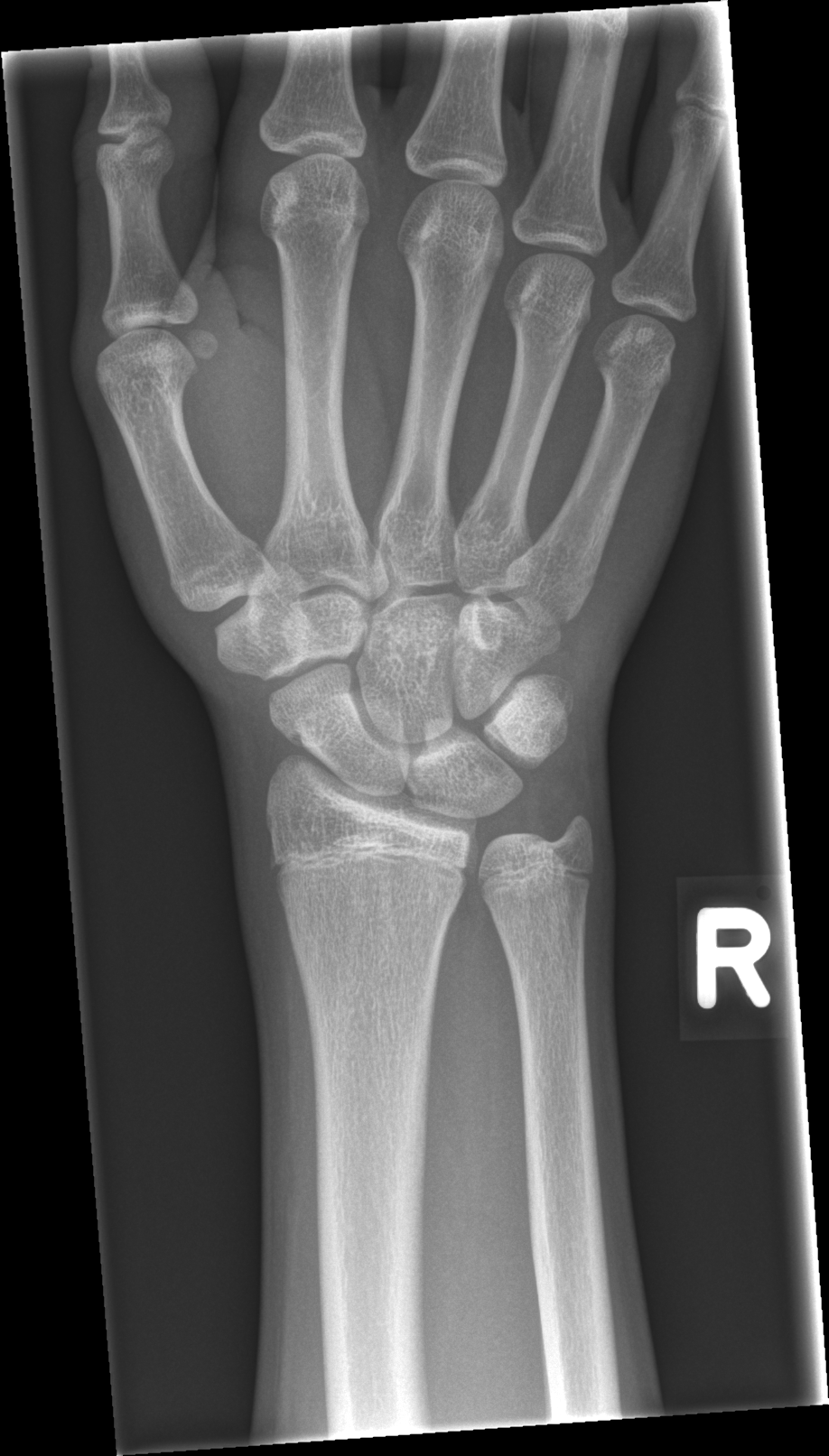

Right wrist pediatric wrist radiograph; PA; pediatric patient (male, age 17.1); index exam; Siemens; image width 132.2 mm —
No fracture labeled.